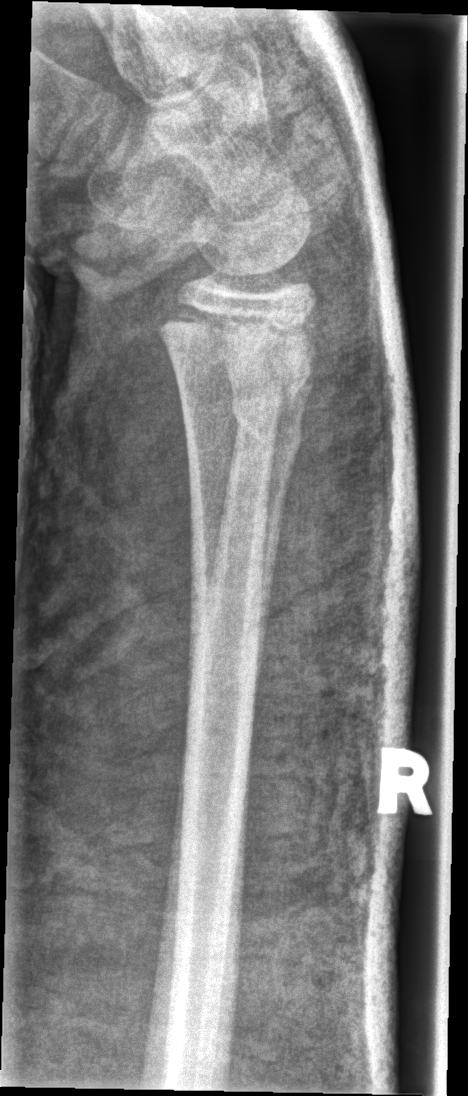
Lateral view; R wrist radiograph; 12.5-year-old female; imaged through cast
(pixel coordinates, top-left origin, xyxy)
Q: Is there a fracture?
A: Fractures — [154, 294, 320, 415] [225, 389, 308, 461]